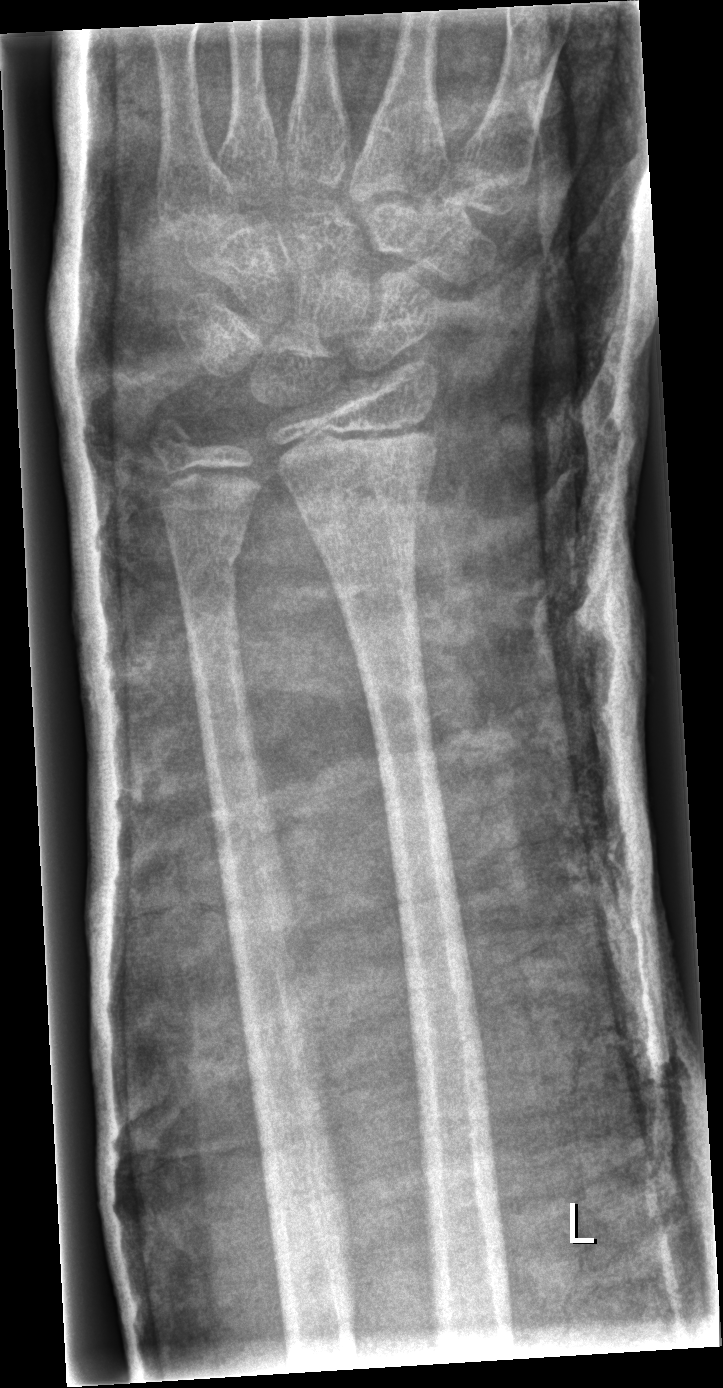 Posteroanterior projection · left wrist X-ray · subsequent exam · in cast · detector: Siemens · 723 by 1388 pixels.
AO code = 23r-M/3.1; 23u-M/2.1; 23u-E/7
Fracture = 3 @ 293,471,434,544
  163,528,250,596
  145,411,206,463